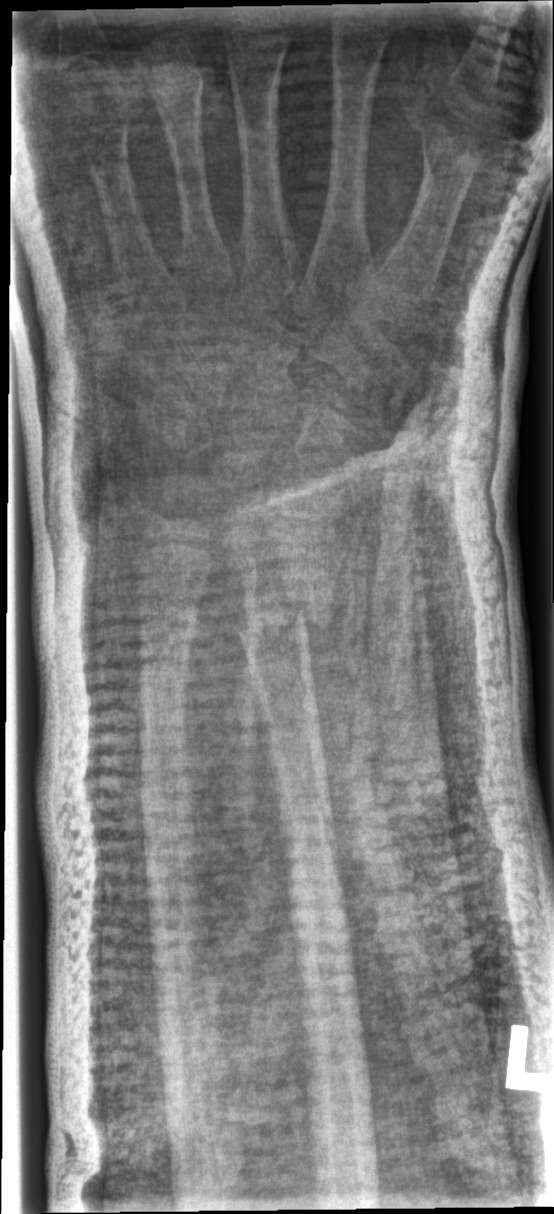
Left wrist X-ray, PA view, 8.8-year-old female, cast present, 79.8 mm image width
Fx = 1 @ [233, 600, 337, 650]
AO code = 23-M/3.1